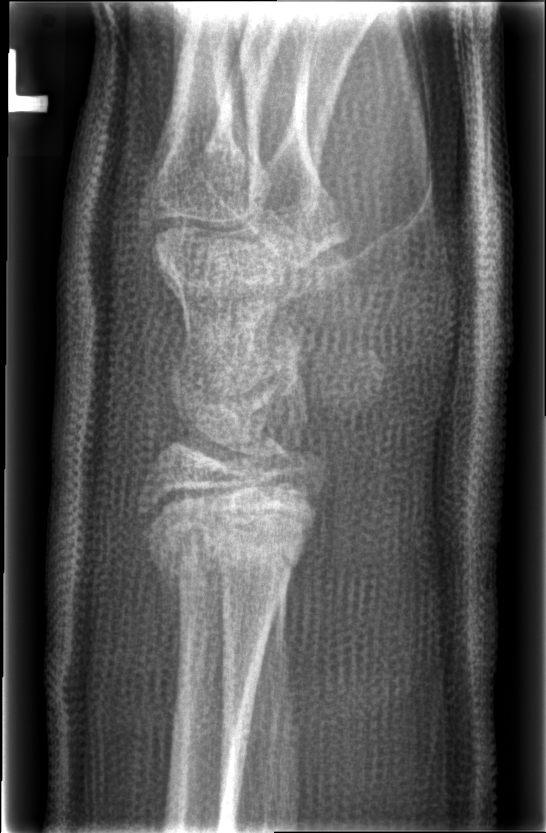 Lat · L plain radiograph of the wrist · in cast · Siemens:
Q: Fracture present?
A: Fx identified at 147 504 318 606